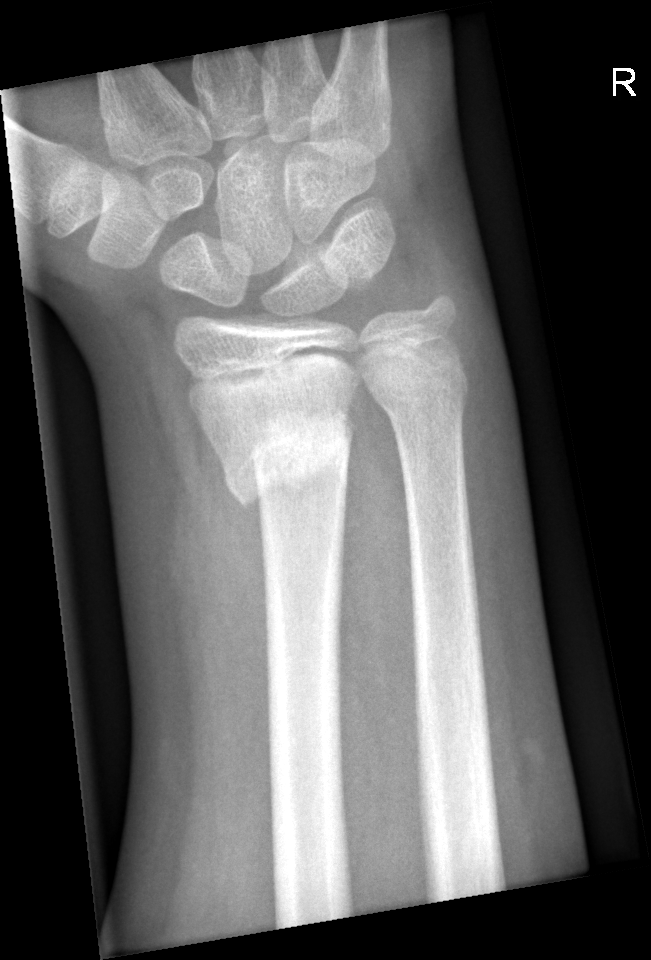
PA/AP · right wrist plain film.
Bounding boxes in image-pixel xyxy.
Soft tissue abnormality: <135,339>-<275,767>.
Two bone fractures at <218,396>-<361,512> <369,347>-<475,420>.
Fracture classified AO/OTA 23r-M/3.1; 23u-M/2.1.